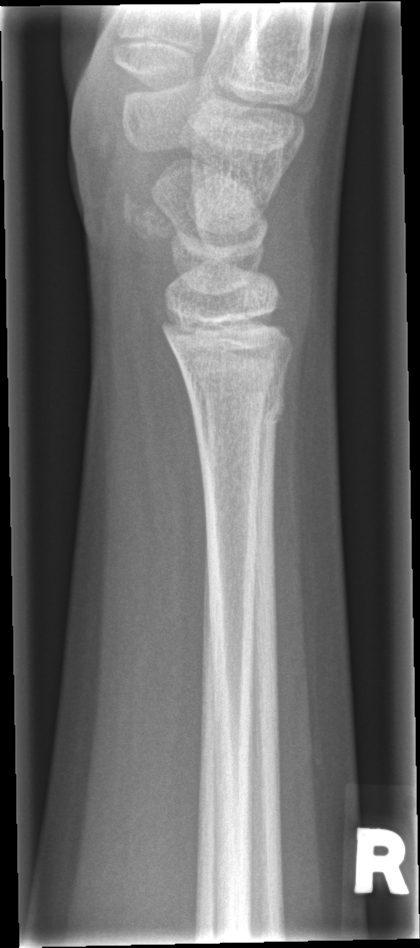
Lat; Rt pediatric wrist radiograph; 10.8y M; acquired on Siemens; image width 60.5 mm —
Fracture = (left=184, top=376, right=288, bottom=437)
AO code = 23r-M/2.1